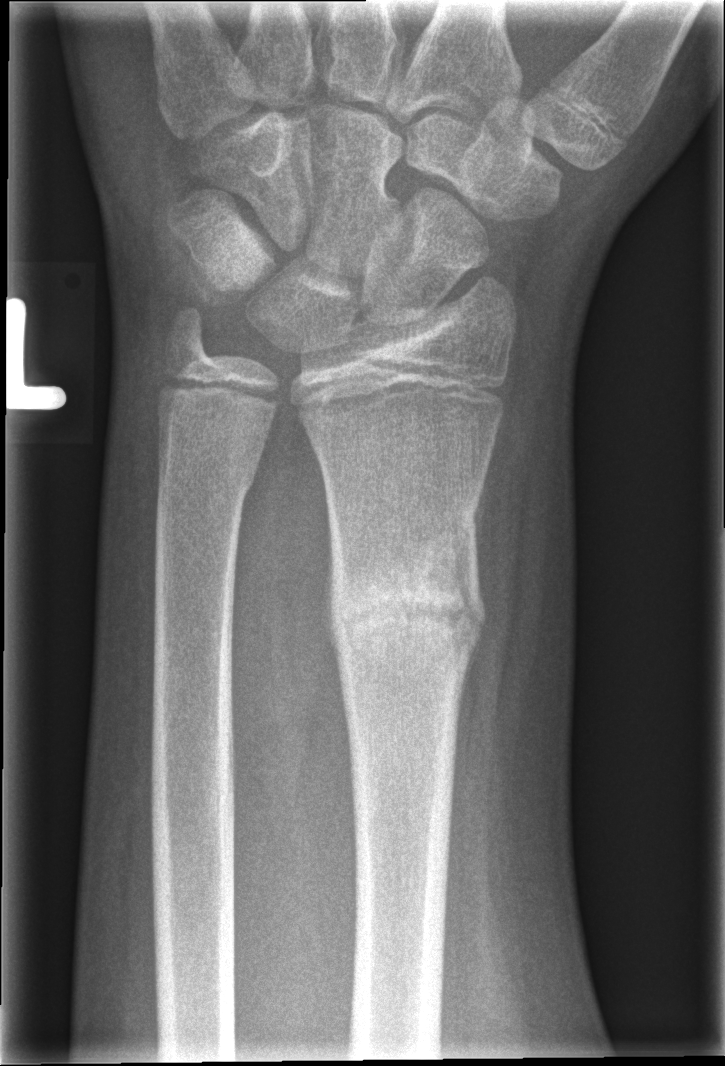

Left wrist XR · AP projection · 13.1-year-old boy:
AO/OTA classification: 23r-M/3.1; 23u-M/2.1. Two fractures at [x1=320, y1=510, x2=489, y2=680], [x1=152, y1=440, x2=263, y2=518].